Lat, left wrist pediatric wrist radiograph, initial study — 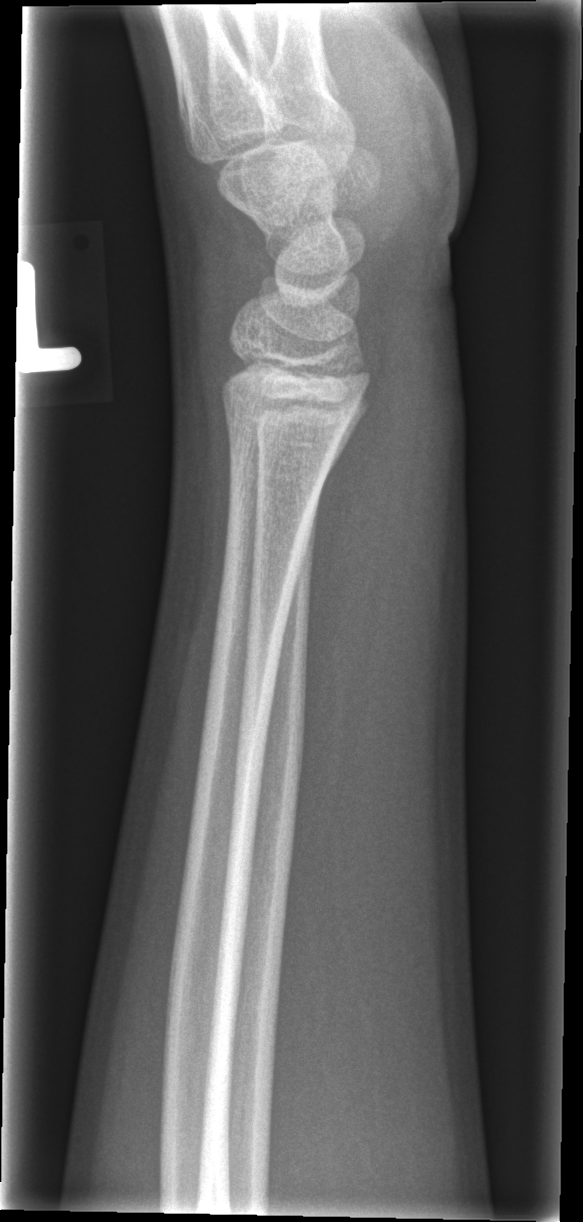

fracture = none labeled